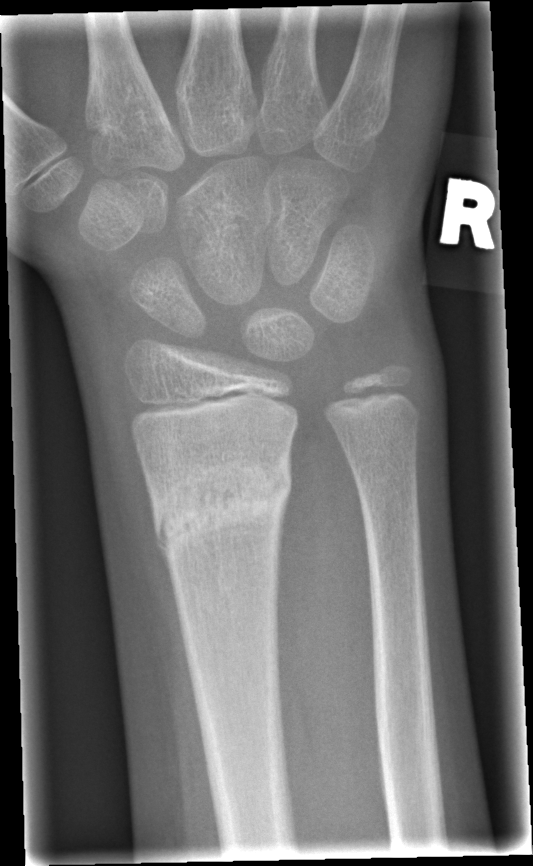

PA/AP projection · right wrist XR —
Fx: 1 @ (145, 454, 296, 553)
AO code: 23r-M/2.1